Lat view | left wrist XR | 12y M
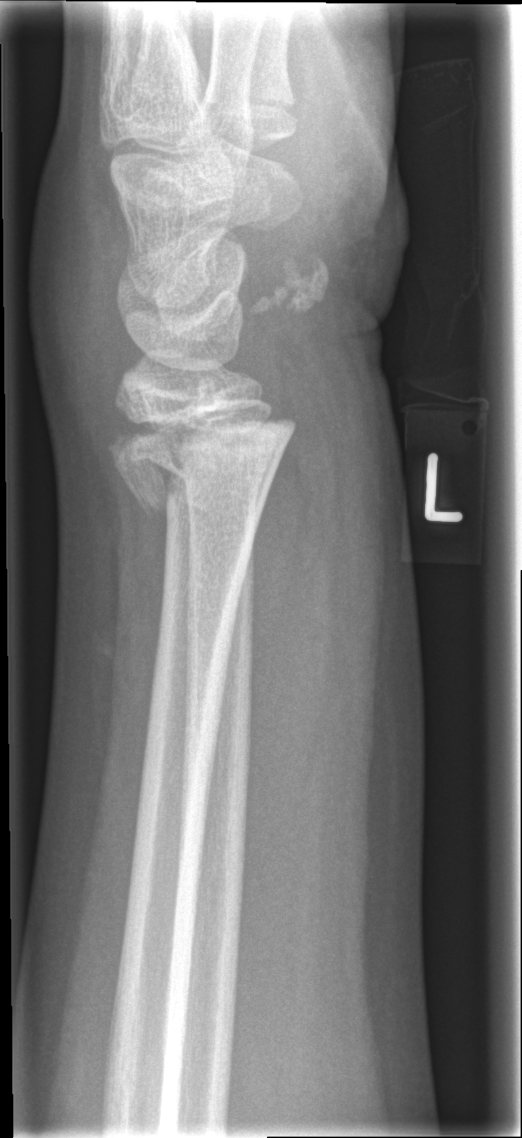

FINDINGS — (boxes as x1,y1,x2,y2 (top-left / bottom-right, pixel units)) One Fx at (104, 393, 298, 520). AO code 23r-E/2.1; 23u-E/7.